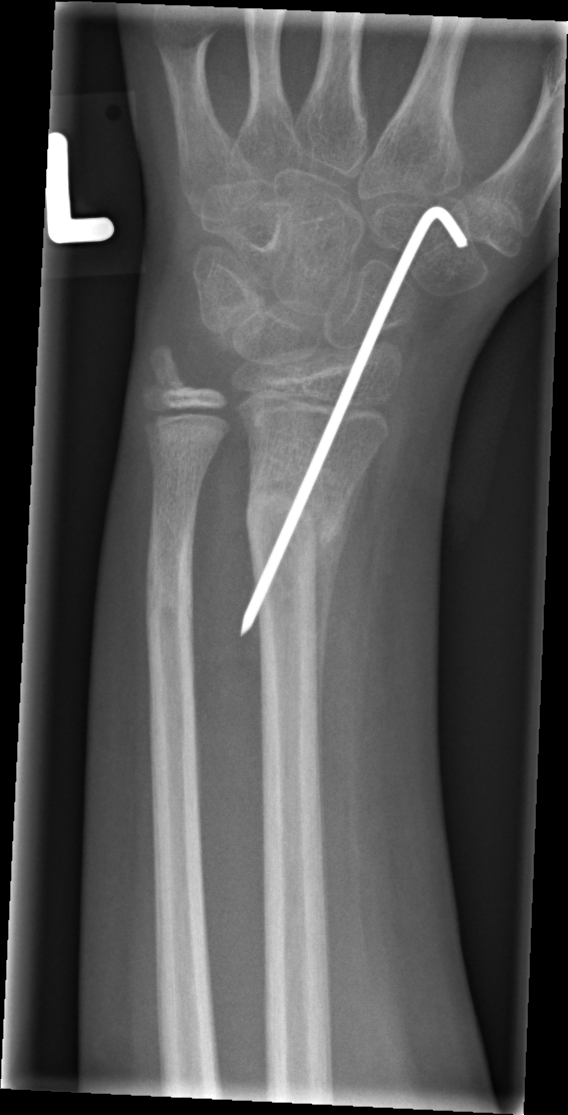 Lt plain radiograph of the wrist, posteroanterior projection, pediatric patient (girl, age 9), acquired on Siemens:
Coordinates are [x1, y1, x2, y2] in image pixels.
Fractures — (left=241, top=473, right=349, bottom=551) (left=139, top=528, right=198, bottom=634) (left=134, top=341, right=198, bottom=407).
AO code 23r-M/3.1; 23u-M/2.1; 23u-E/7.
Hardware: (left=241, top=201, right=473, bottom=644).
Osteopenia.
One periosteal reaction at (left=309, top=452, right=375, bottom=805).